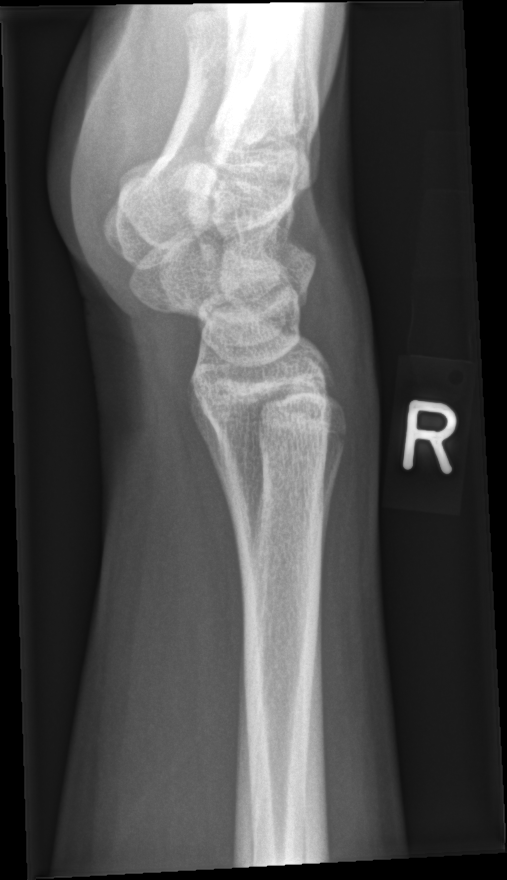
Lat view | R plain radiograph of the wrist | detector: Siemens.
* Fx: none.